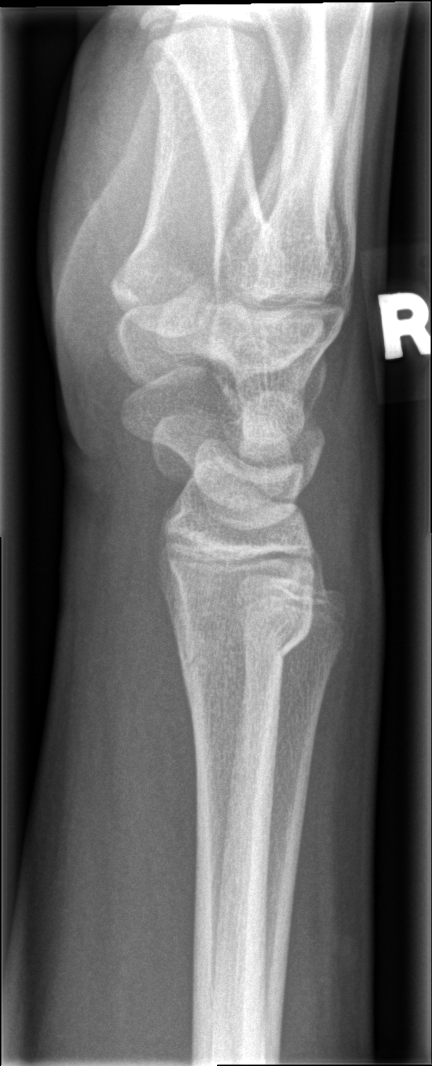

Rt wrist radiograph; lateral; 432 x 1066 px —
FINDINGS — (boxes as x1,y1,x2,y2 (top-left / bottom-right, pixel units)) Fracture: (163, 584, 318, 679). Fracture classified AO/OTA 23r-M/3.1.